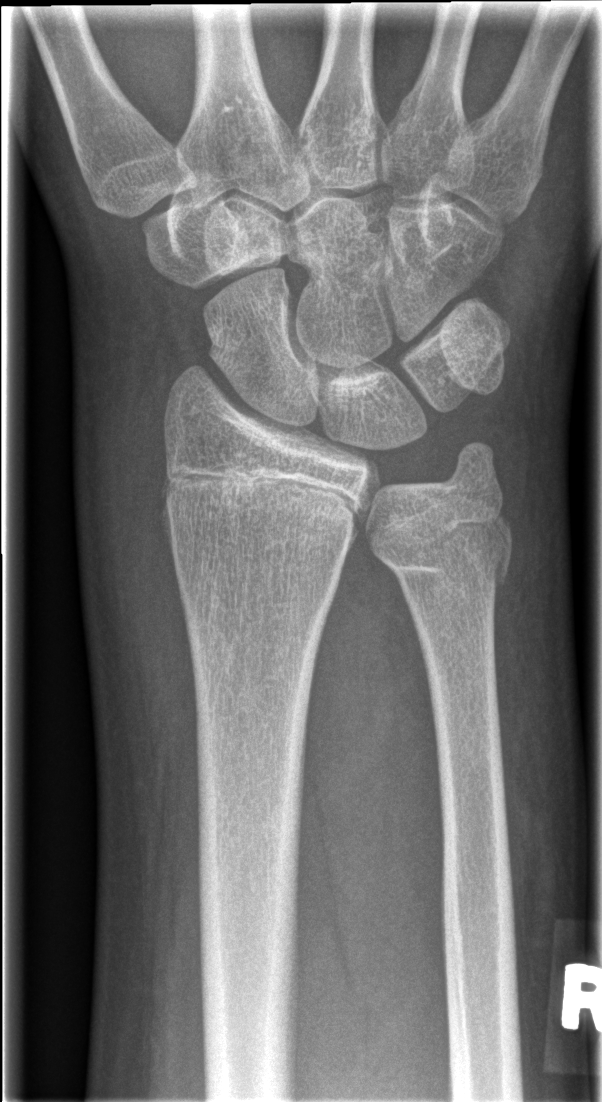

PA view · Rt plain radiograph of the wrist · 16.4-year-old male · initial study
(bounding boxes in image-pixel xyxy)
Fx: (155, 470, 362, 550), (362, 501, 515, 594)